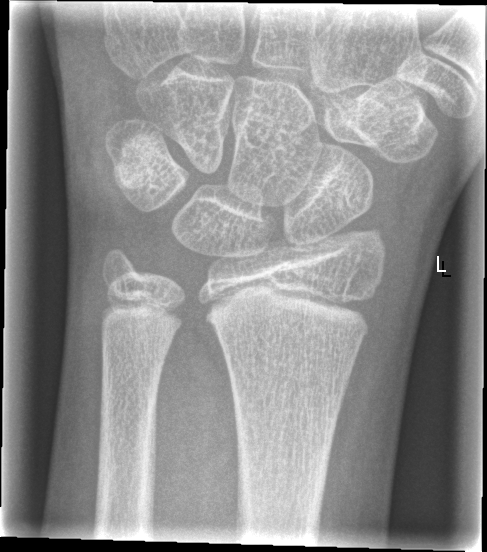

PA view; L pediatric wrist radiograph; pediatric patient (girl, age 11.7); presentation radiograph; image 70.1 mm wide:
No fracture labeled.